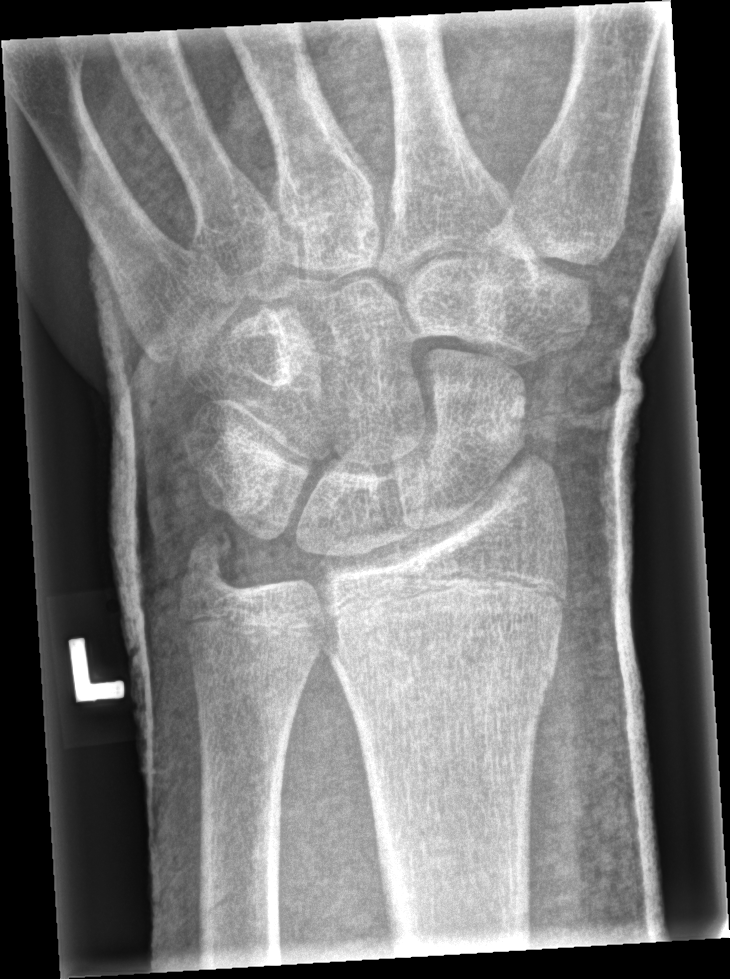

Lt wrist plain film, posteroanterior view, image width 105.1 mm, image size 730x979
AO code 23r-M/3.1; 23u-E/7. Bone fracture identified at 326,584,565,706; 184,505,246,586.